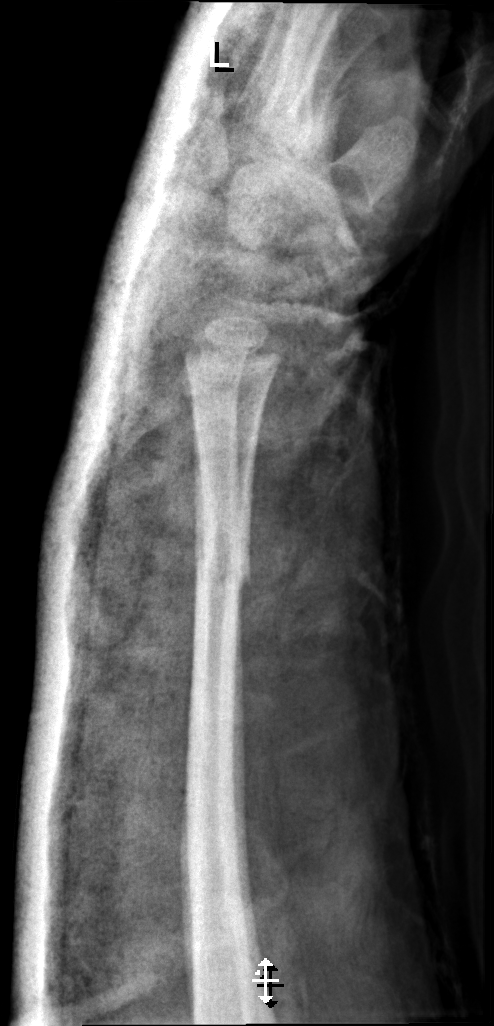

Lt plain radiograph of the wrist · lat view · cast in situ · image 71.1 mm wide · 494x1026 —
AO code 22r-D/2.1; 23u-M/2.1.
Fx: (193, 531, 254, 590).